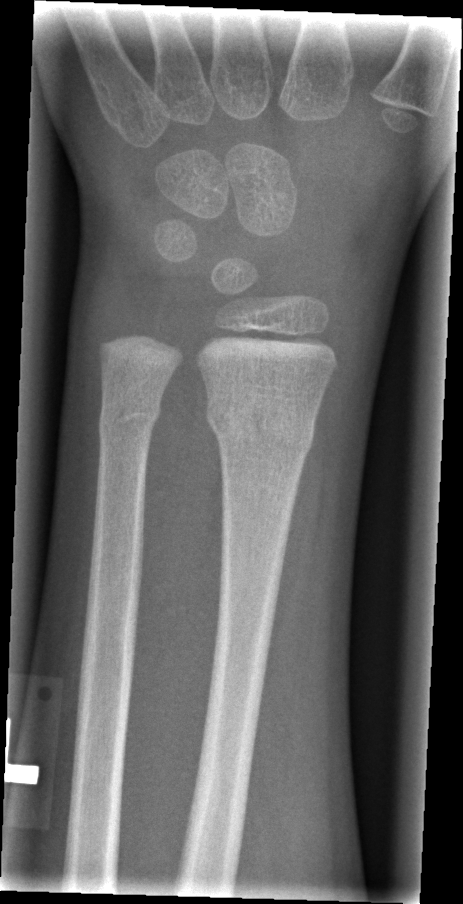 Left wrist plain film, AP view, boy, 5 yo
Bone fracture identified at 202,390,319,459
  94,392,164,444. Fracture classified AO/OTA 23-M/2.1.